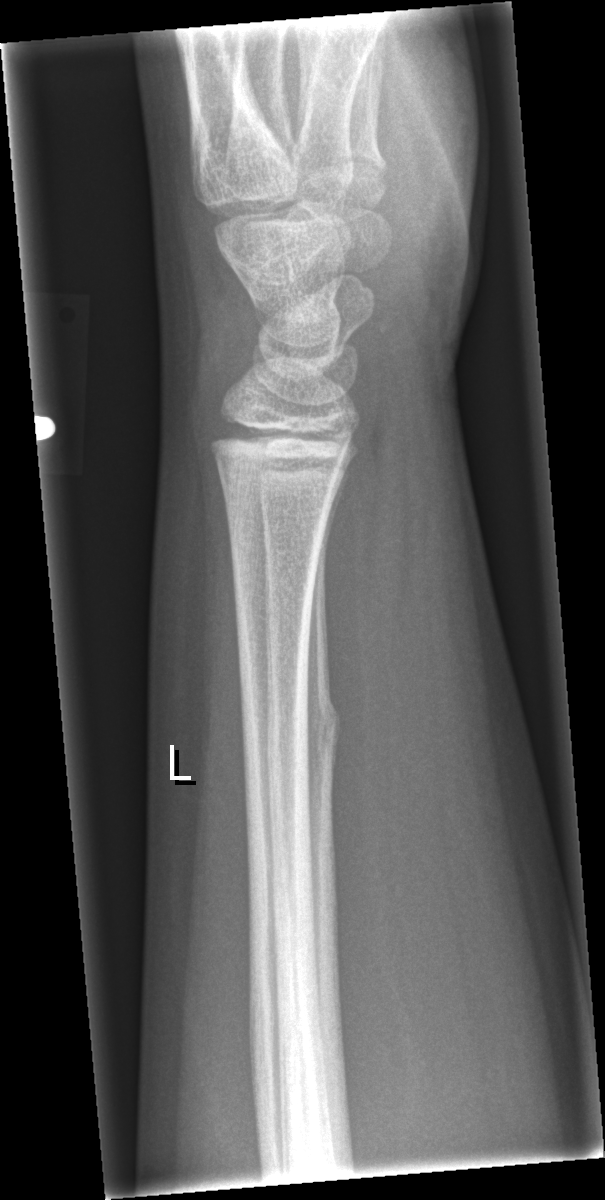 Left wrist X-ray · lateral · detector: Siemens —
# coordinates are [x1, y1, x2, y2] in image pixels
fracture: 265,696,344,767